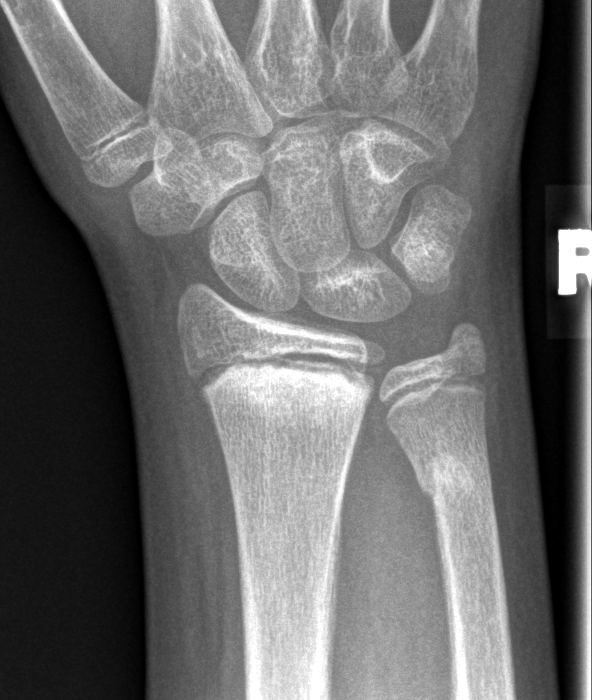

PA projection, R wrist XR, Siemens, image width 85.2 mm:
Bounding boxes in image-pixel xyxy. Reduced bone mineral density. AO code 23r-E/2.1; 23u-M/2.1. Fractures — 184,346,379,427; 411,437,496,507.